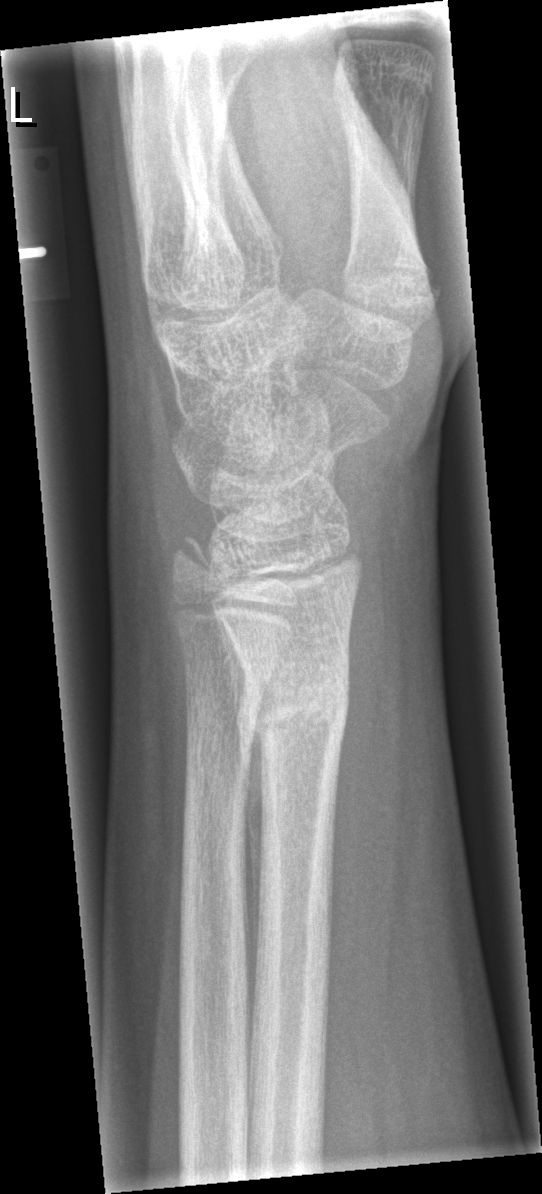

Lat; left wrist plain radiograph of the wrist; 9.7y M —
FINDINGS — One periosteal new bone at (215, 609, 266, 1029). Fractures — (234, 646, 348, 760), (160, 528, 230, 597). AO/OTA classification: 23r-M/3.1; 23u-E/7.